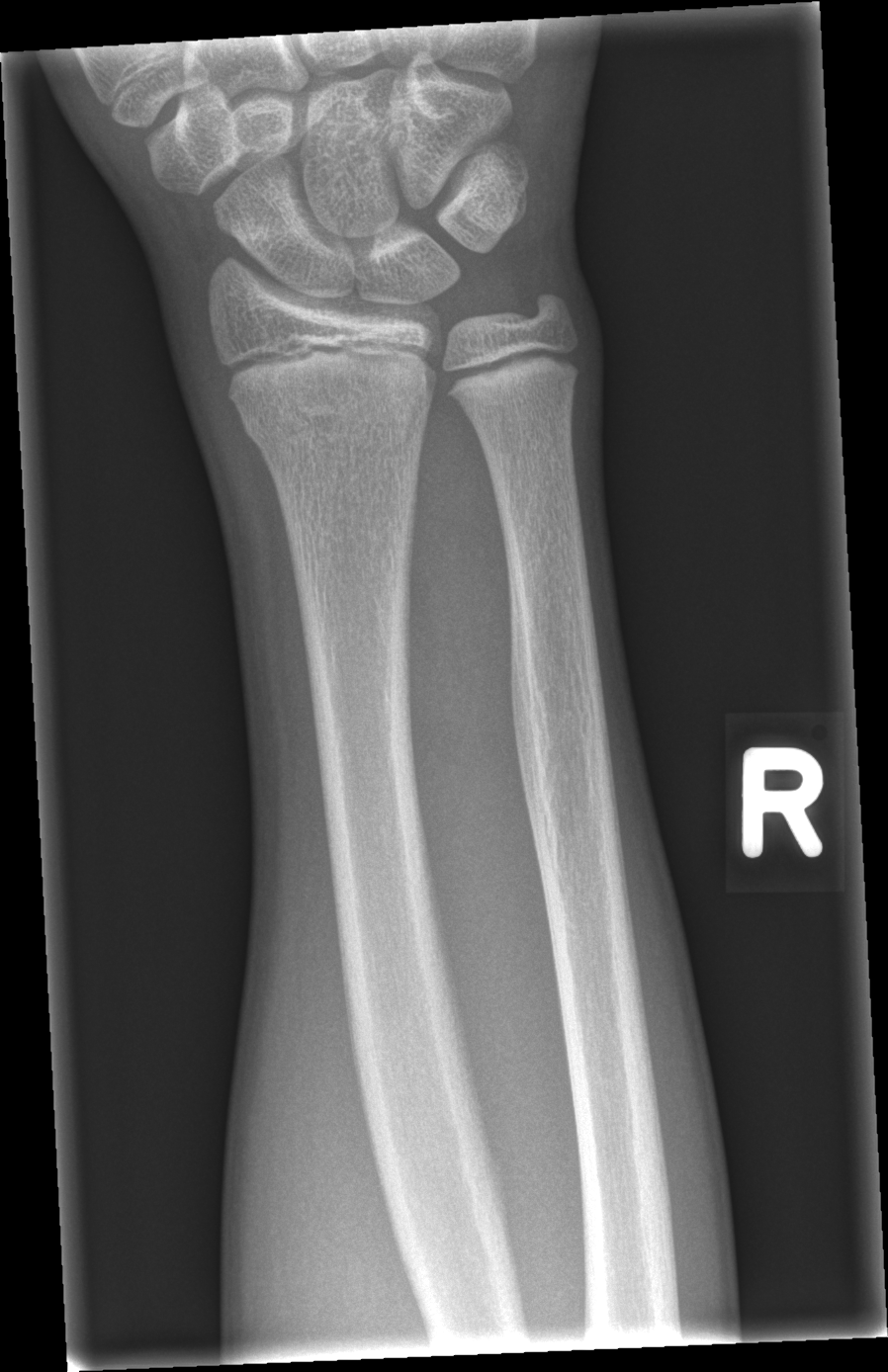

Frontal view | Rt wrist XR | 15.2-year-old male | detector: Siemens | 888 by 1372 pixels.
* Fracture: (233, 370, 440, 466).